Lt pediatric wrist radiograph; lateral; pediatric patient (female, age 5.2); follow-up study; imaged through cast. 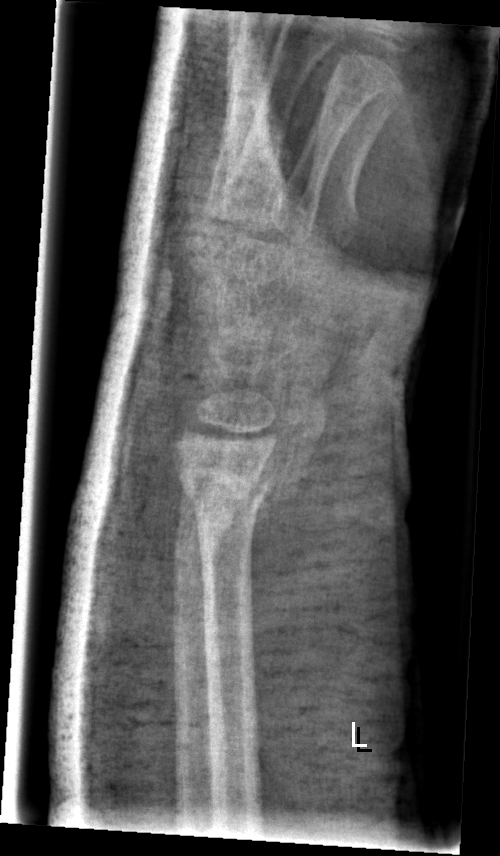

  ao: 23-M/3.1
  fracture: [167, 457, 273, 556]